PA/AP projection · L wrist radiograph · 13.3-year-old female · follow-up study · imaged through cast · detector: Siemens 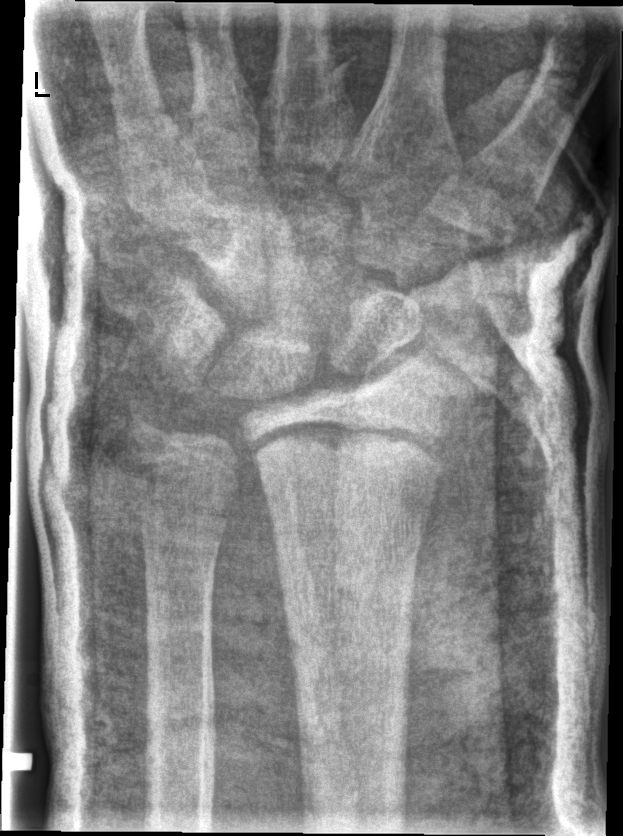
(coordinates are [x1, y1, x2, y2] in image pixels)
AO/OTA: 23r-E/2.1; 23u-E/7
Fx: (247, 411, 447, 497)